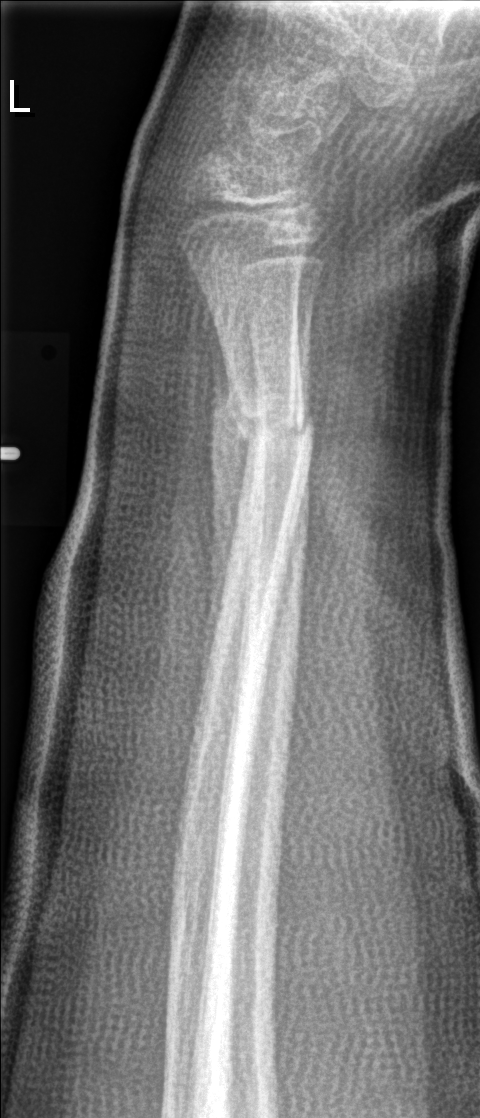 Lateral | Lt wrist X-ray | subsequent exam | cast in situ
Coordinates are [x1, y1, x2, y2] in image pixels. Fx identified at (223, 383, 320, 474). Fracture classified AO/OTA 23r-M/3.1. Periosteal thickening: (200, 300, 260, 701).